Rt pediatric wrist radiograph, lat view, follow-up, in cast, acquired on Siemens, 639 x 1026 px: 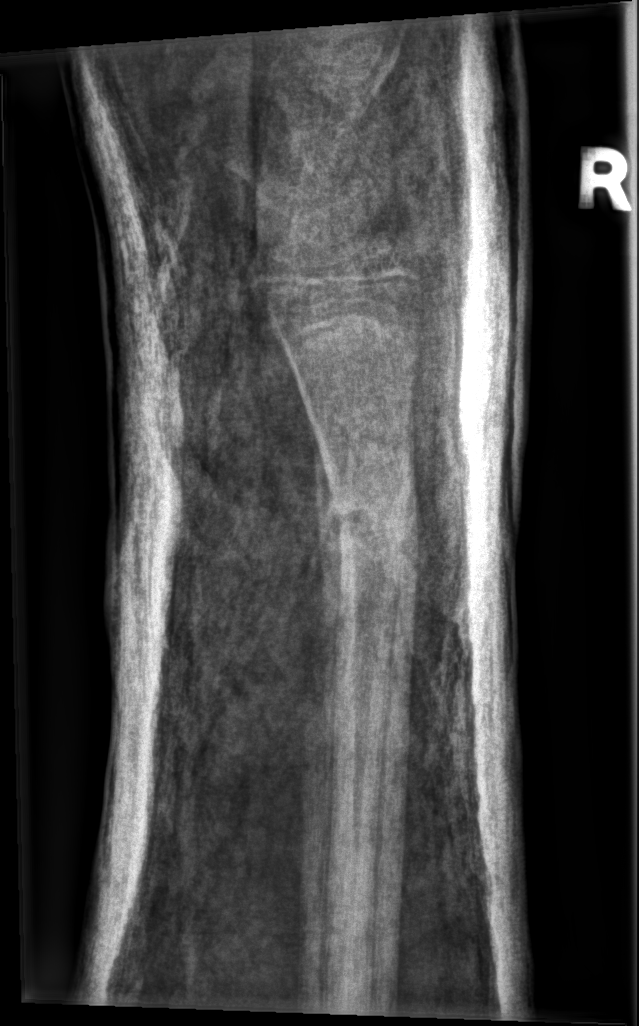

Coordinates are [x1, y1, x2, y2] in image pixels. Fracture: [317, 463, 419, 592]. Fracture classified AO/OTA 23-M/3.1.